Lat, Rt plain radiograph of the wrist, 16.7y M

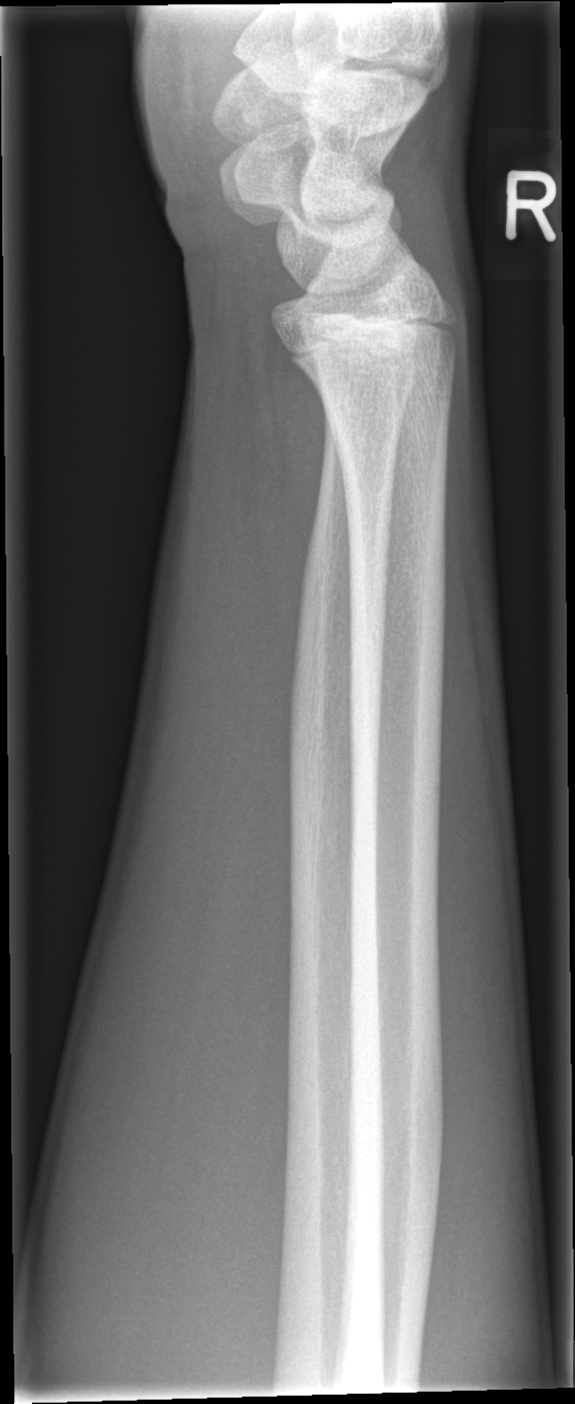 Q: Is there a fracture?
A: Fx: none